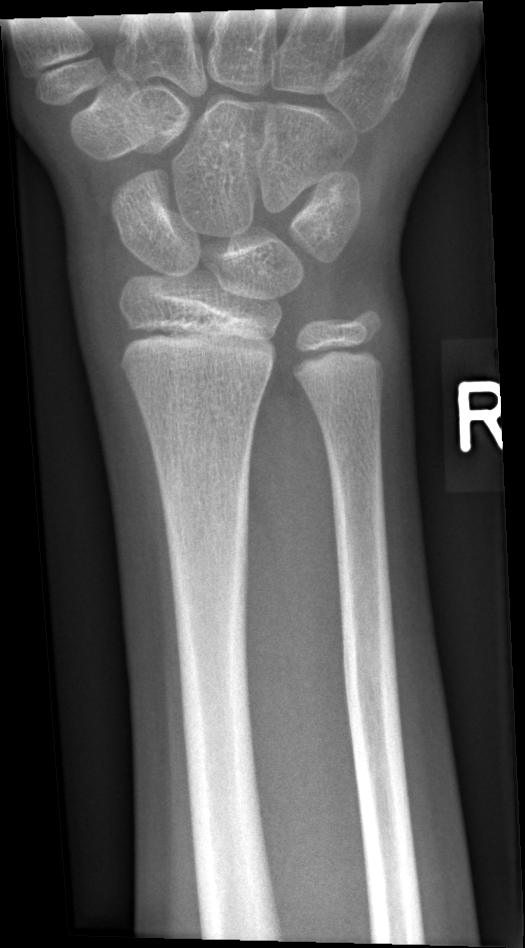
Right wrist radiograph · PA/AP view · pediatric patient (girl, age 9.8).
Fracture: none labeled.